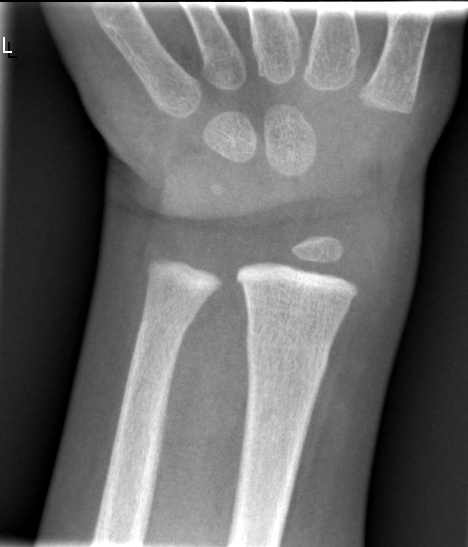 L plain radiograph of the wrist · frontal projection · male, 2.4 yo:
Two fractures at 243 328 333 385; 134 292 201 345. Fracture classified AO/OTA 23-M/2.1.